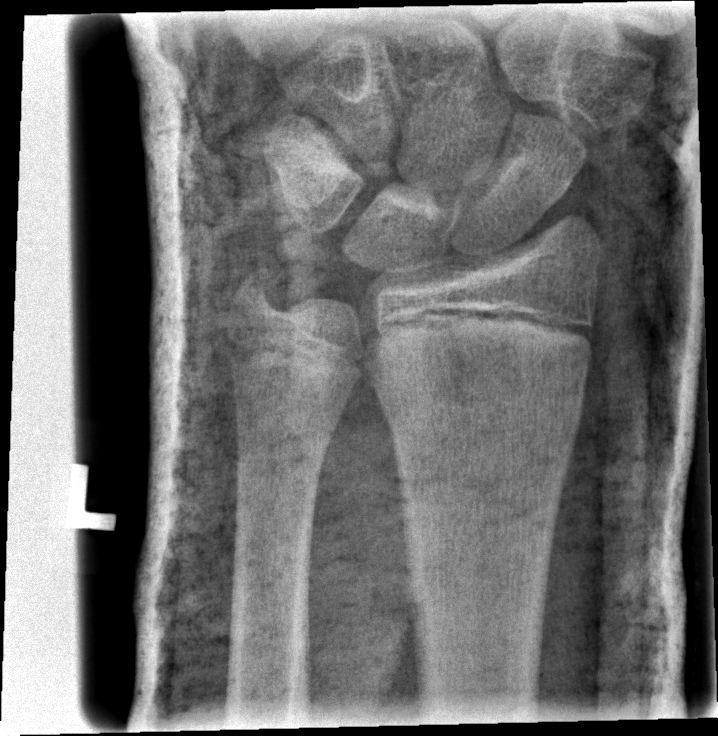
Lt wrist plain film · PA/AP view · 718 by 736 pixels.
Findings: Bone fracture — bbox(226, 261, 286, 325). AO code 23r-M/3.1; 23u-E/7.